Posteroanterior view | left wrist XR | 70.3 mm image width —
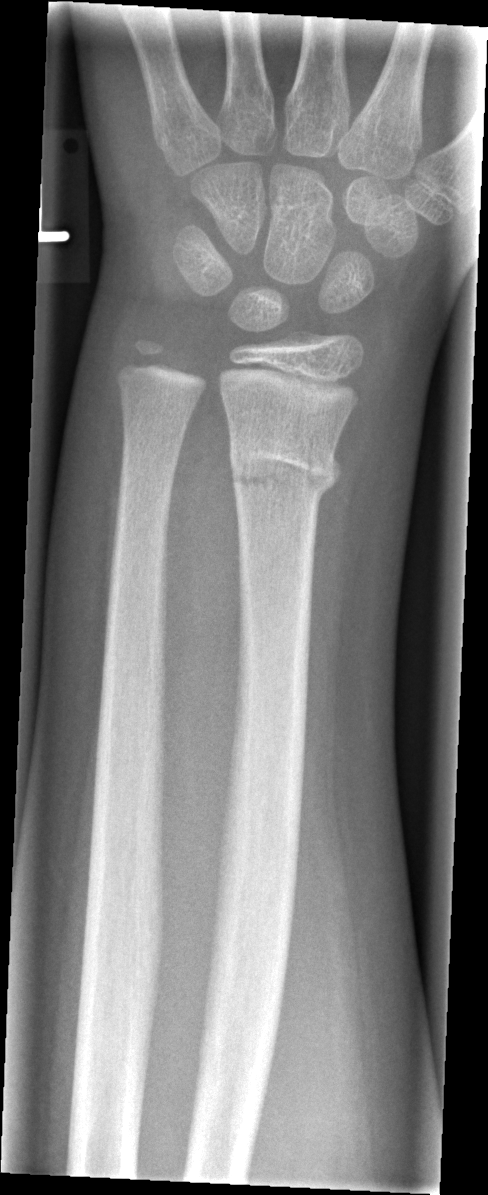 Findings: (bounding boxes in image-pixel xyxy) AO code 23r-M/3.1. One Fx at (left=225, top=434, right=343, bottom=504).